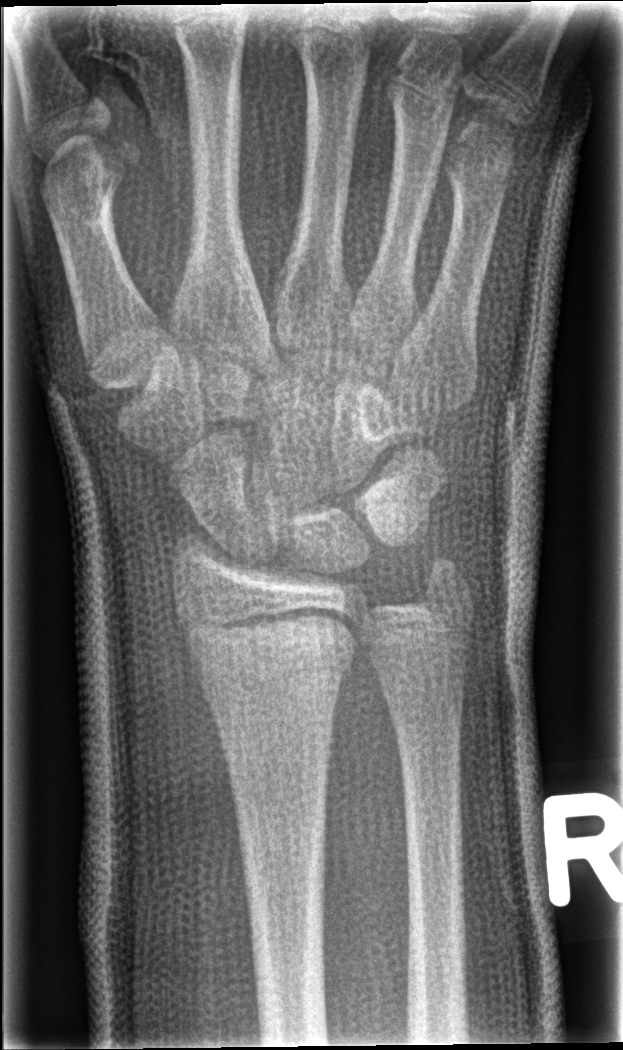

Right wrist XR; frontal projection; 13.3-year-old female; follow-up study; in cast; 89.7 mm image width
FINDINGS: AO/OTA classification: 23r-E/2.1; 23u-E/7. Fracture identified at [x1=180, y1=599, x2=361, y2=677] [x1=413, y1=553, x2=478, y2=614].